Posteroanterior view, L plain radiograph of the wrist, 9.5-year-old girl, detector: Siemens 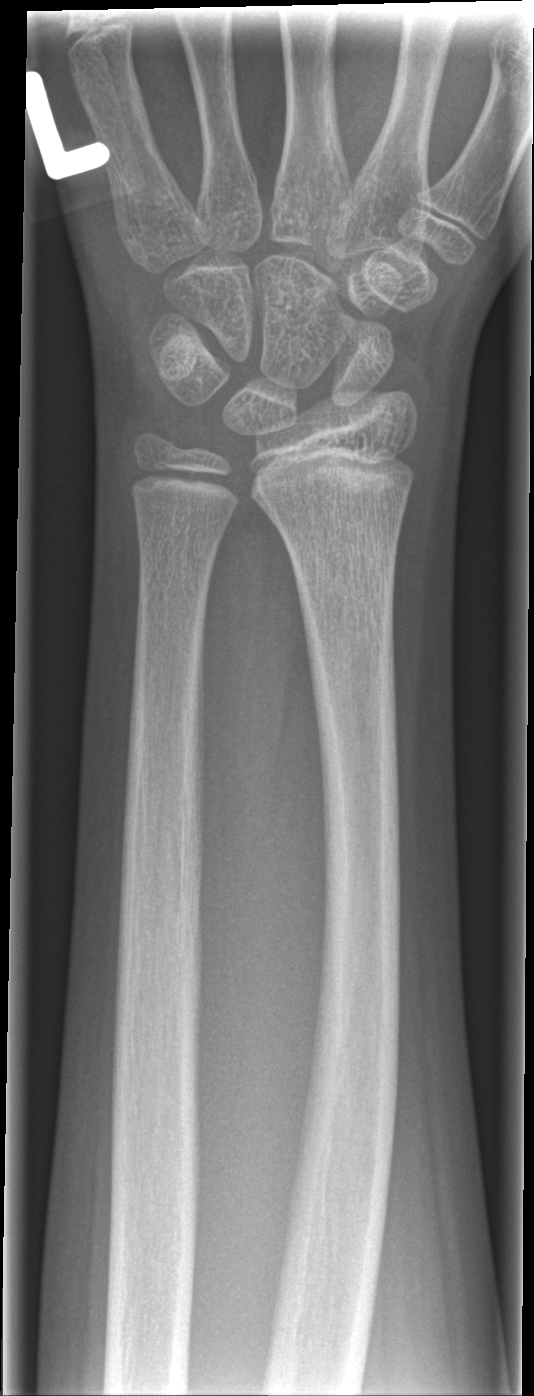
- Fx: none.